Lat · R pediatric wrist radiograph · pediatric patient (female, age 13) · presentation radiograph · equivocal findings
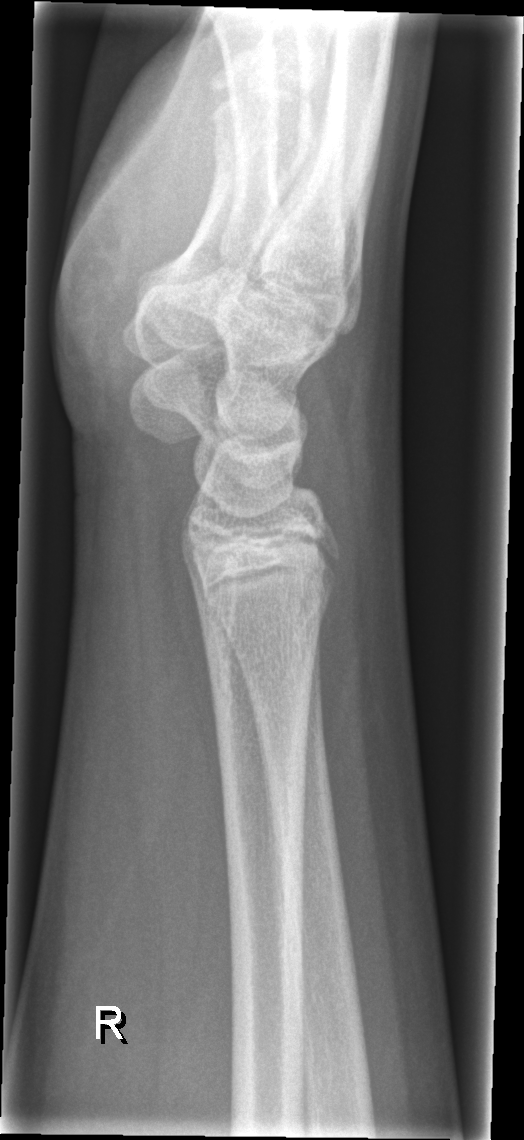
No fracture annotation.